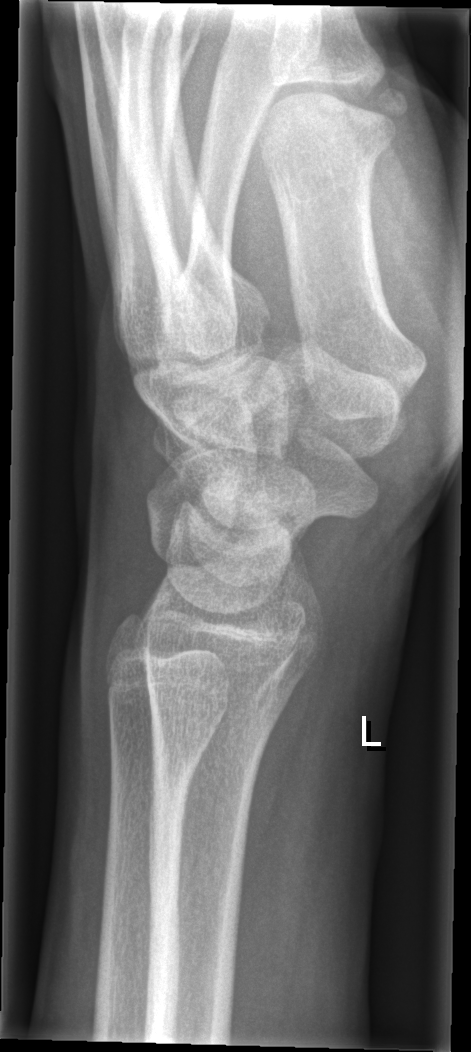

Lt wrist X-ray; lat view; 15.6y M —
Q: Locate any fractures.
A: No fracture annotation